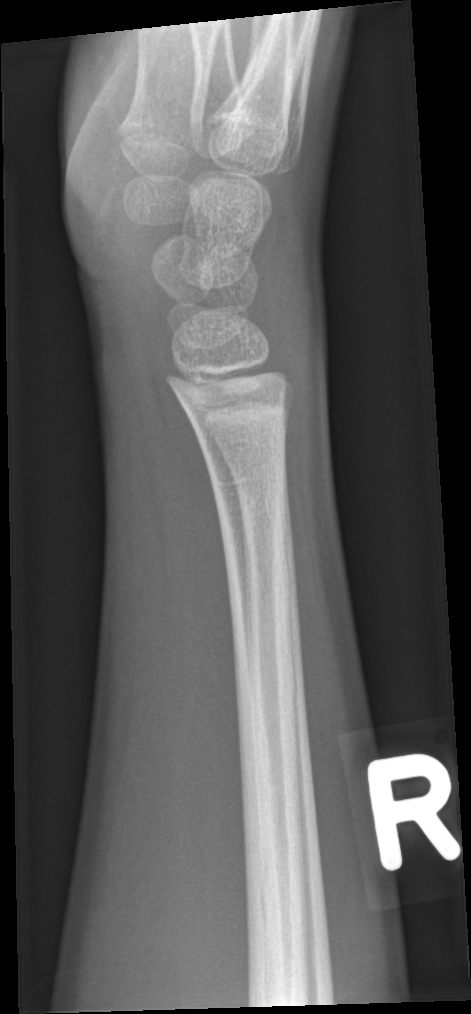

Rt pediatric wrist radiograph, lateral view, pediatric patient (boy, age 7.6), initial study.
Fx: none labeled